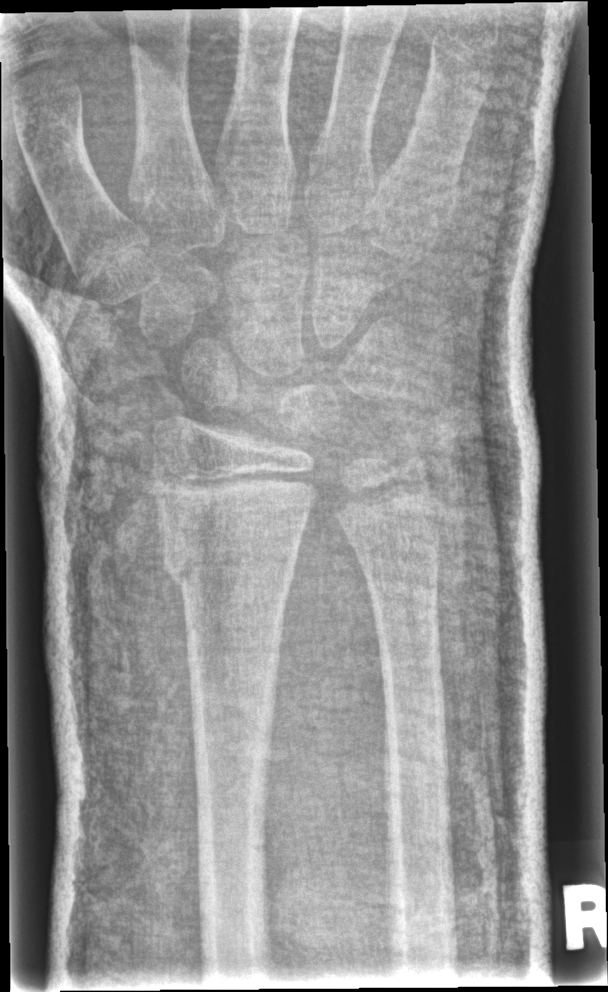 R plain radiograph of the wrist; frontal projection; 9.8-year-old boy; Siemens:
(pixel coordinates, top-left origin, xyxy)
Fx: 1 @ (left=170, top=525, right=299, bottom=598)